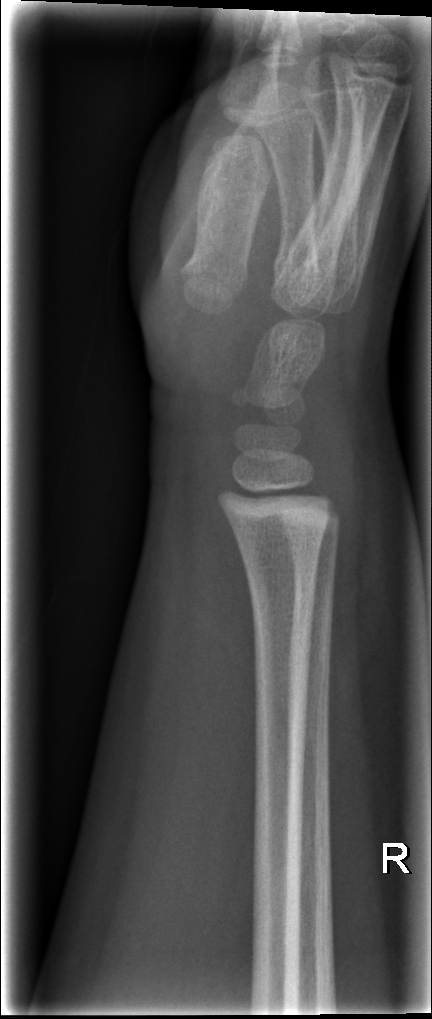

Rt plain radiograph of the wrist · lat projection · pediatric patient (girl, age 4.6) —
No fracture annotation.